Lat | left pediatric wrist radiograph | pediatric patient (girl, age 8.4) | image 80.9 mm wide | 562 x 877 px. 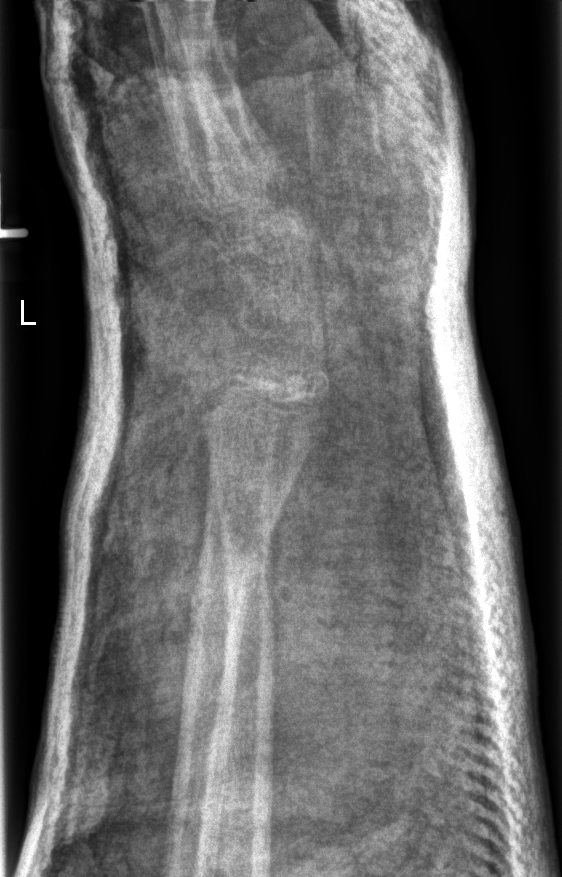
Findings: (boxes as x1,y1,x2,y2 (top-left / bottom-right, pixel units)) Fracture classified AO/OTA 23-M/2.1. Fx: [x1=183, y1=537, x2=276, y2=622].